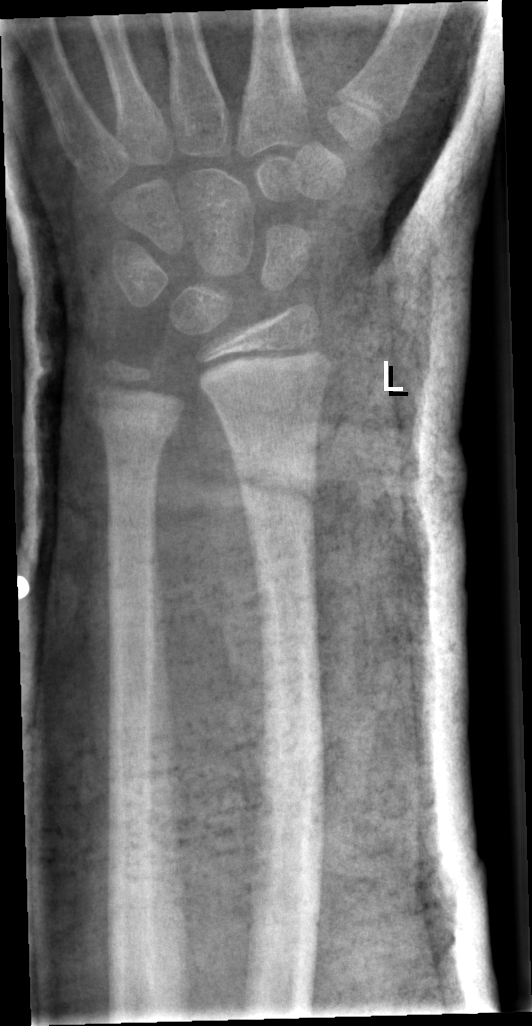

PA/AP, left wrist plain film, pediatric patient (female, age 6.4), image 76.6 mm wide
Two fractures at bbox(228, 453, 324, 517), bbox(94, 402, 178, 452). AO/OTA classification: 23r-M/3.1; 23u-M/2.1.